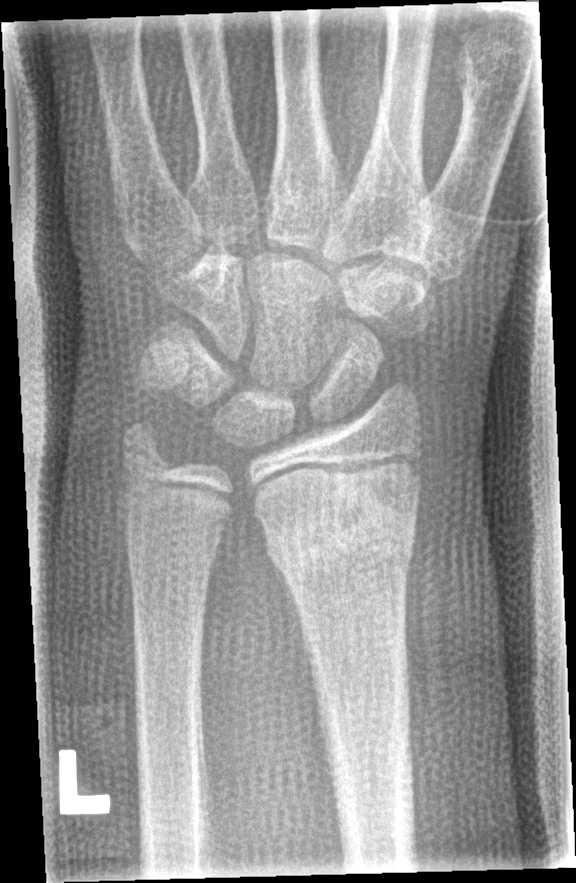
PA view; L pediatric wrist radiograph; female, 10.8 yo; subsequent exam; cast present —
Bone fractures — 261 486 419 592; 114 413 177 479.
AO/OTA classification: 23r-M/3.1; 23u-E/7.